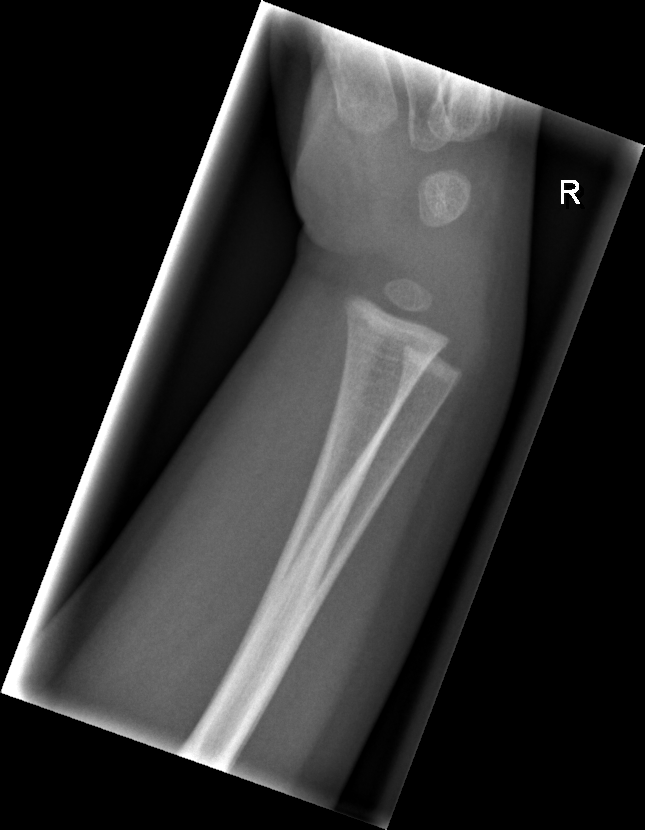 Right wrist plain radiograph of the wrist · lat view · Siemens:
- No fracture bounding box.